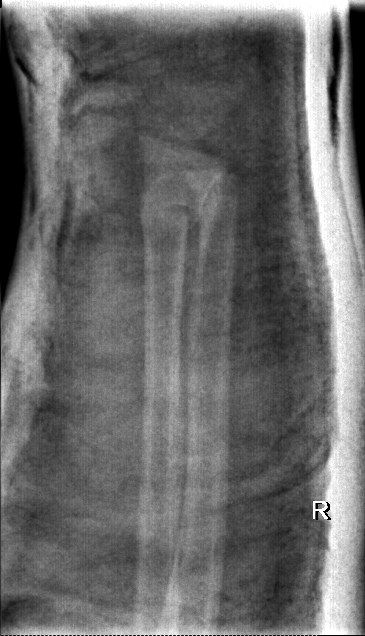
Rt wrist plain film · frontal view · female, 1.2 yo · in cast · image 52.6 mm wide:
Fracture classified AO/OTA 23r-M/3.1.
Fx: 135,180,214,235.